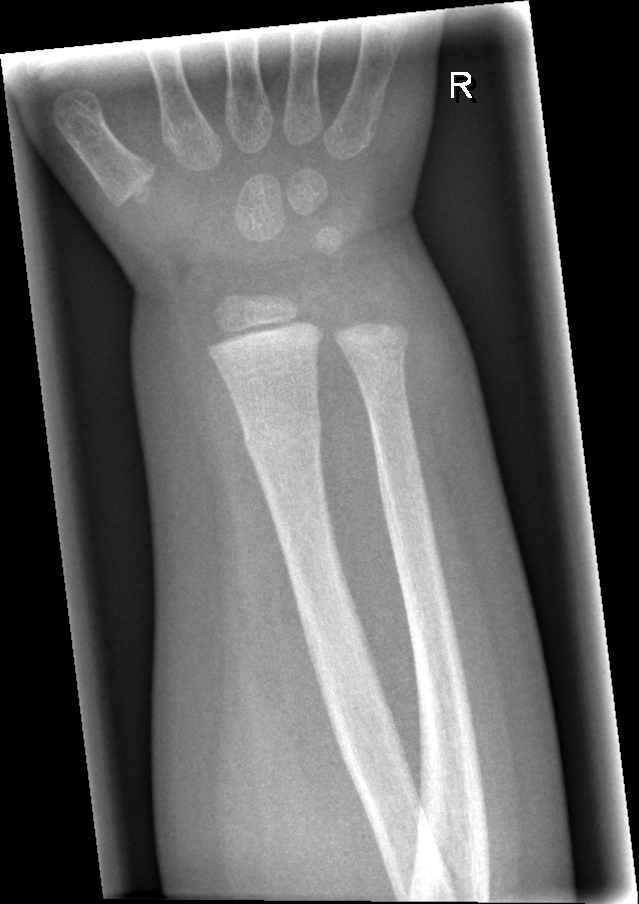 R wrist plain film; frontal projection —
Findings: Fracture: (240, 404, 326, 462). AO/OTA classification: 23r-M/2.1.